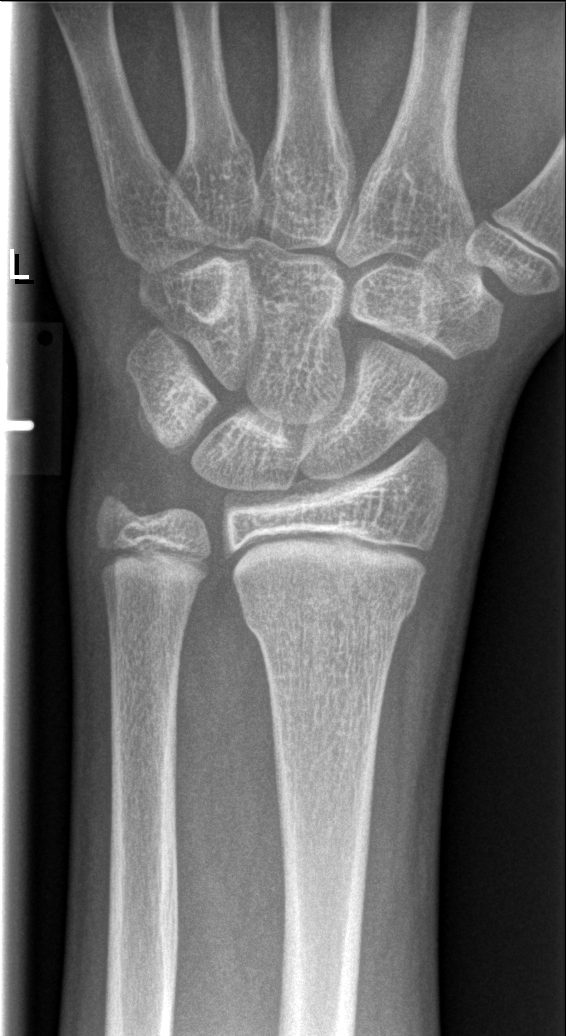 Lt wrist X-ray, AP view, male, 13.3 yo, Siemens —
  fracture: 2 @ (left=236, top=578, right=423, bottom=650); (left=92, top=476, right=150, bottom=532)
  ao: 23r-M/2.1; 23u-E/7